Rt wrist X-ray, frontal projection, follow-up, 702 by 1000 pixels:
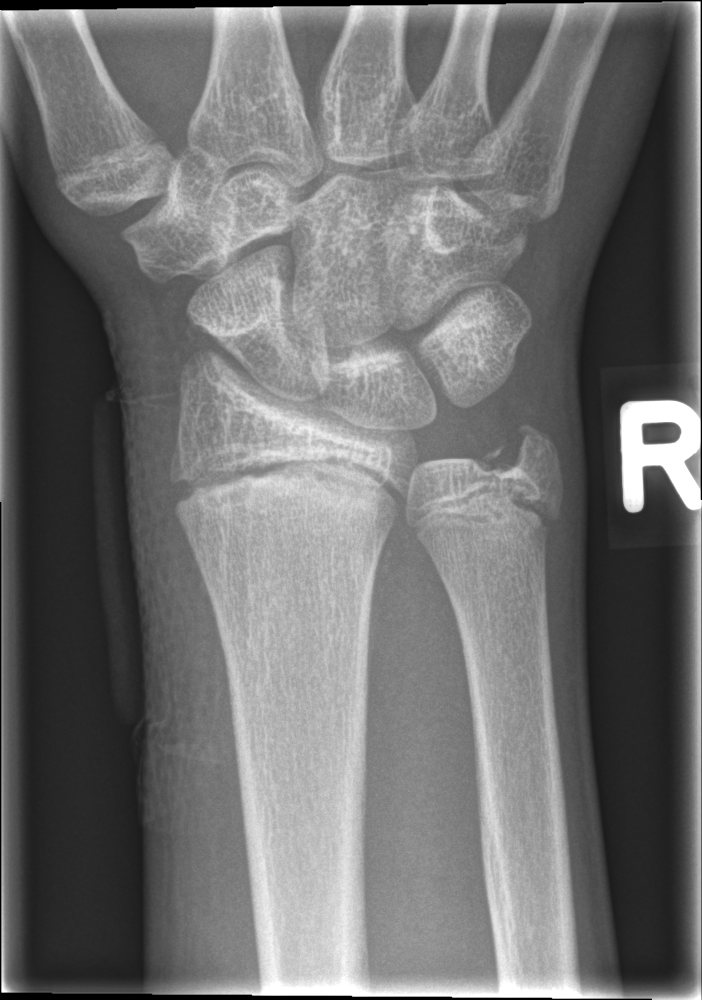
• AO code 23r-E/2.1; 23u-E/7.
• Fx: 472 421 560 483.